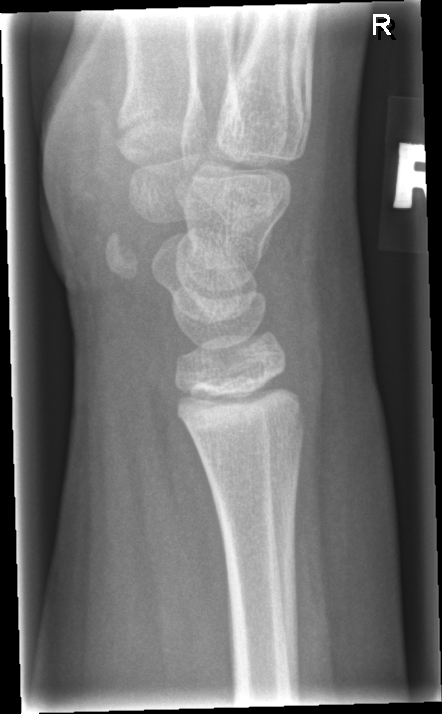
Right wrist plain film; lat view; 8.8y F; acquired on Siemens; image width 63.6 mm; 442 x 714 px.
  fracture: none labeled